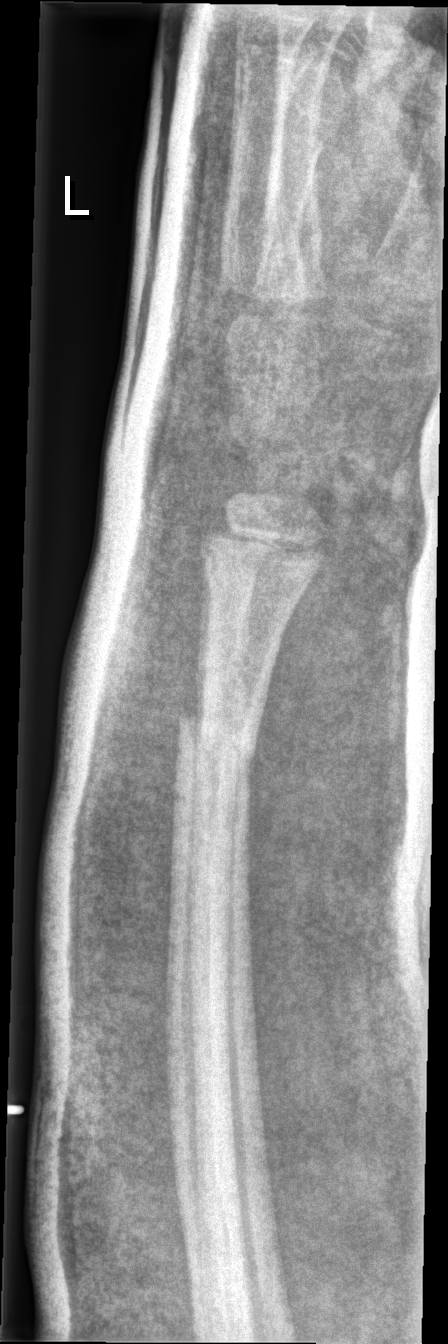 Lt wrist XR | lateral | boy, 7.6 yo | follow-up study | cast present | image size 448x1344.
FINDINGS — AO code 23-M/3.1. Bone fracture: bbox(173, 691, 264, 793).